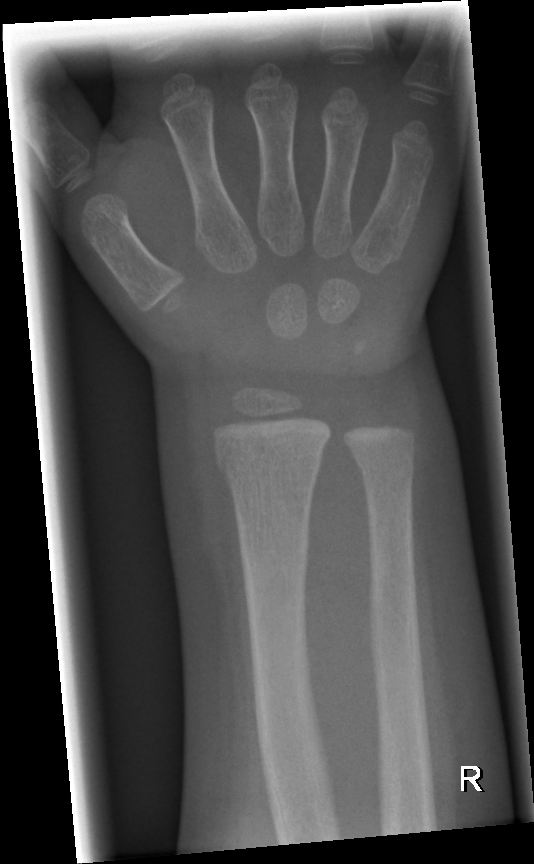

PA/AP view, R plain radiograph of the wrist:
- Bone fracture: [214, 433, 326, 488] [351, 437, 419, 488].
- AO code 23-M/2.1.